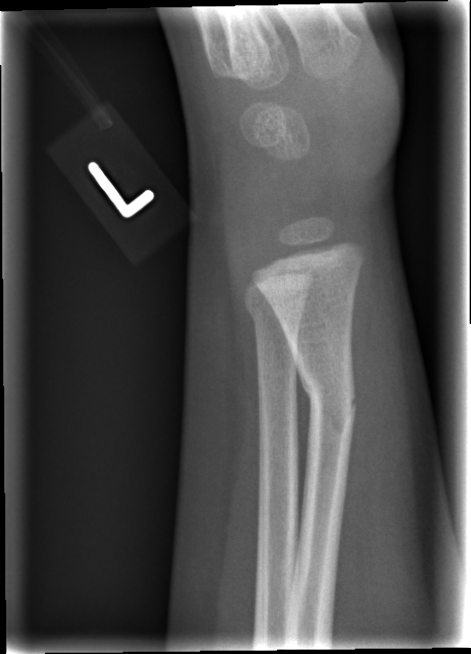

Lat projection | Lt wrist plain film | 3.4-year-old male:
(coordinates are [x1, y1, x2, y2] in image pixels)
AO classification: 23r-M/3.1; 23u-M/2.1
Bone fracture: <295,359>-<361,435>; <243,298>-<307,339>